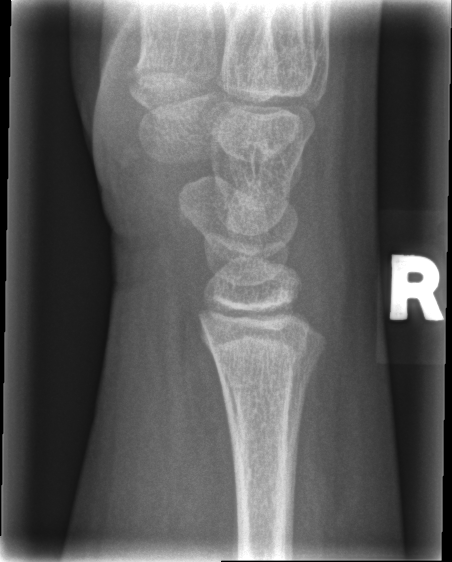
R wrist radiograph | lat | female, 7.3 yo
Fx = 205 332 329 397